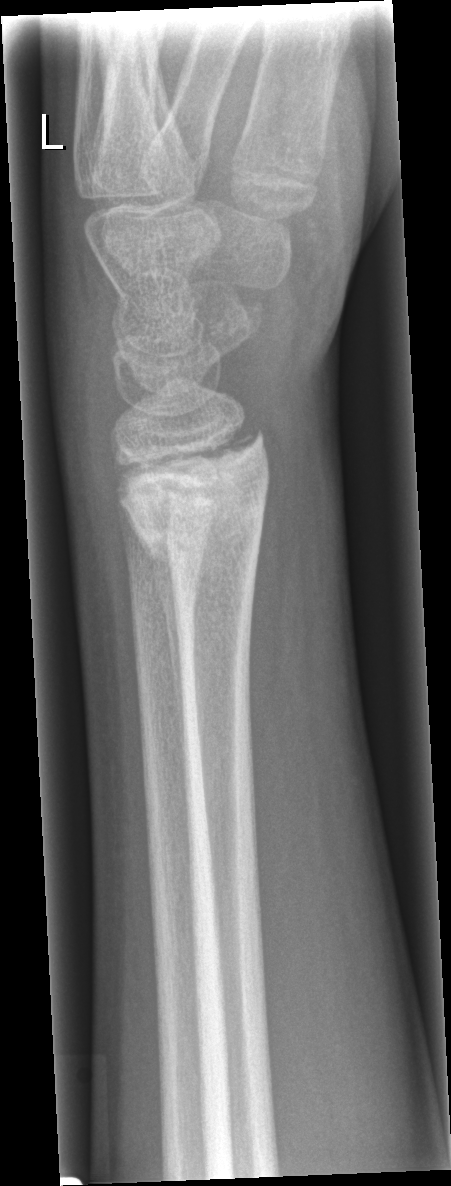 Lat view; left wrist XR; subsequent exam; 451 by 1186 pixels
Fracture identified at [x1=114, y1=453, x2=283, y2=578].
Reduced bone mineral density.
Periosteal reaction identified at [x1=139, y1=541, x2=186, y2=763].
AO/OTA classification: 23r-M/3.1.